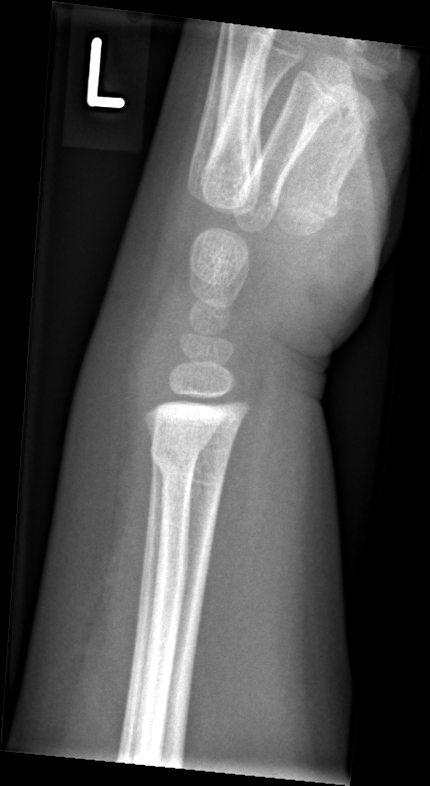 Lat, left wrist X-ray:
Fracture = 1 @ bbox(147, 427, 234, 489)
AO classification = 23-M/2.1